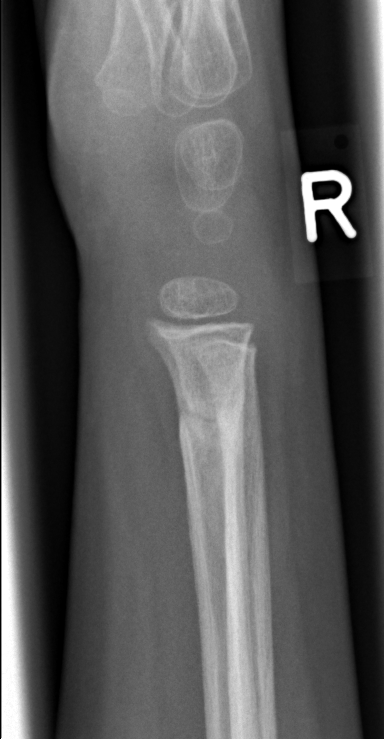 Lat projection, Rt plain radiograph of the wrist, follow-up study, Siemens —
Fracture classified AO/OTA 23-M/3.1.
Fracture identified at 172,377,249,452.